Rt wrist X-ray; lat; age 6.9 y, girl
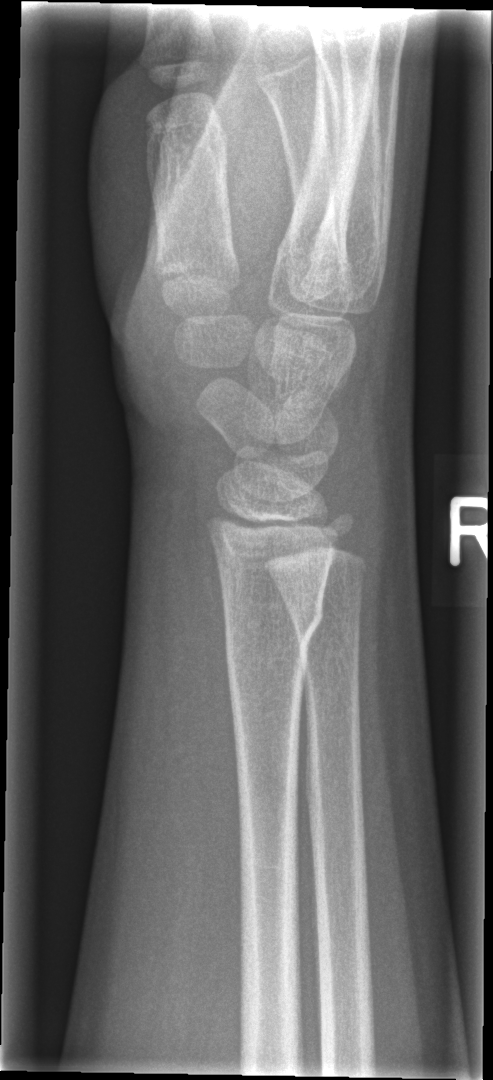 FINDINGS — (coordinates are [x1, y1, x2, y2] in image pixels) AO/OTA classification: 23r-M/2.1. Fracture — bbox(218, 589, 330, 656).